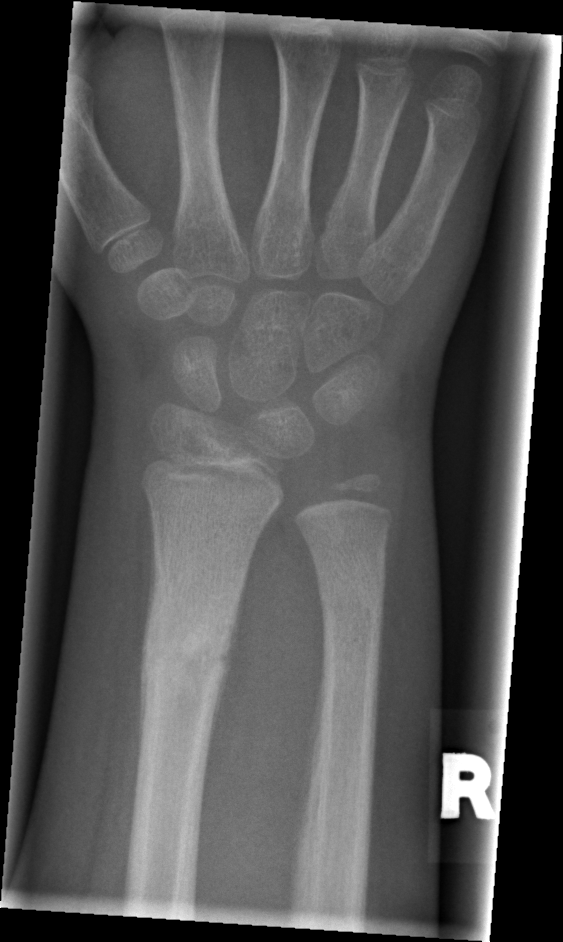

Right wrist plain radiograph of the wrist, AP, girl, 6.7 yo, acquired on Siemens.
Periosteal thickening: (208, 567, 249, 760)
Bone fracture: (137, 615, 234, 689), (315, 572, 386, 628)